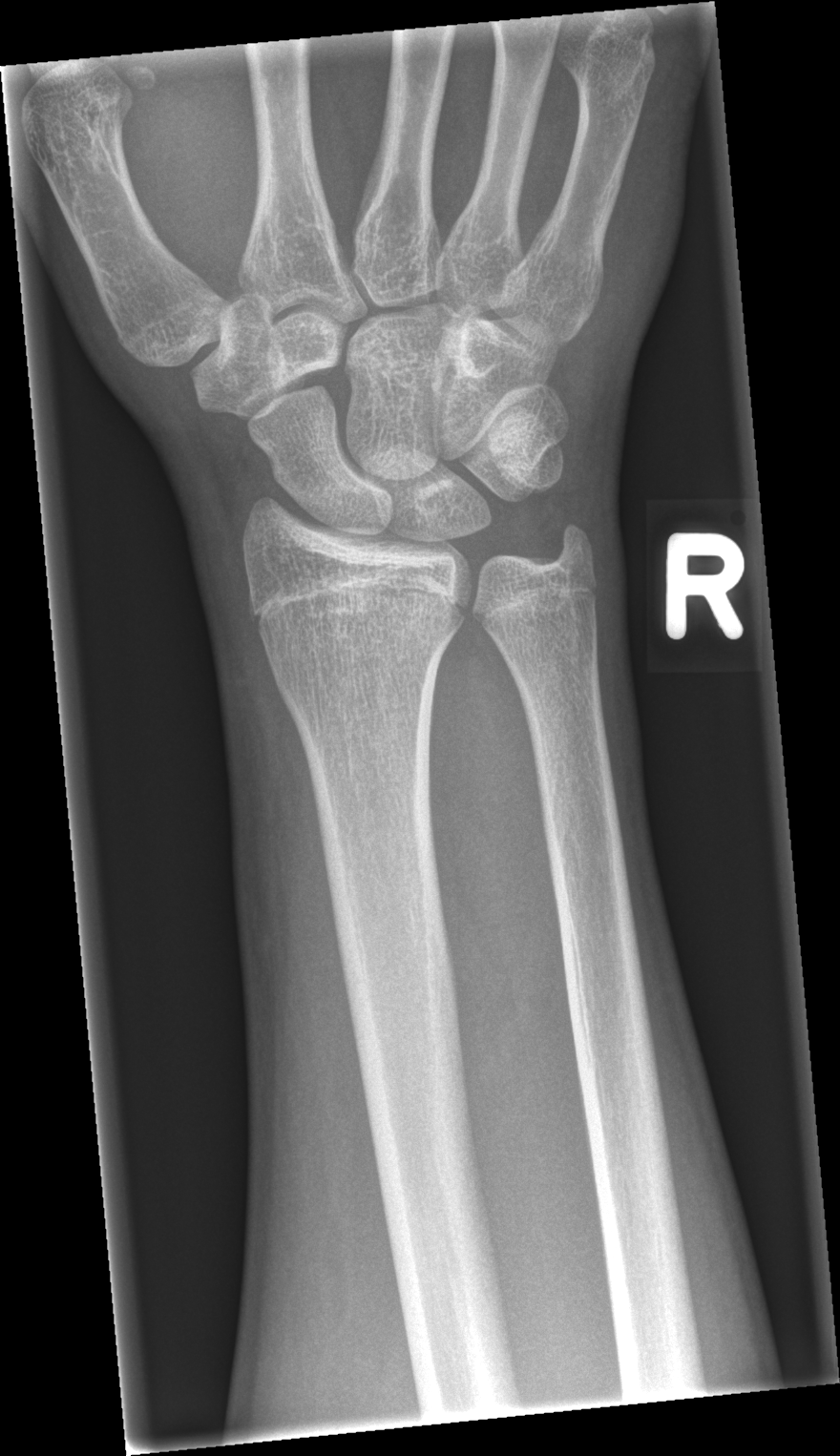
Right wrist XR; PA/AP projection; pediatric patient (male, age 17.9) —
* Fracture classified AO/OTA 23r-M/2.1.
* Fx: present but not clearly seen in this view.